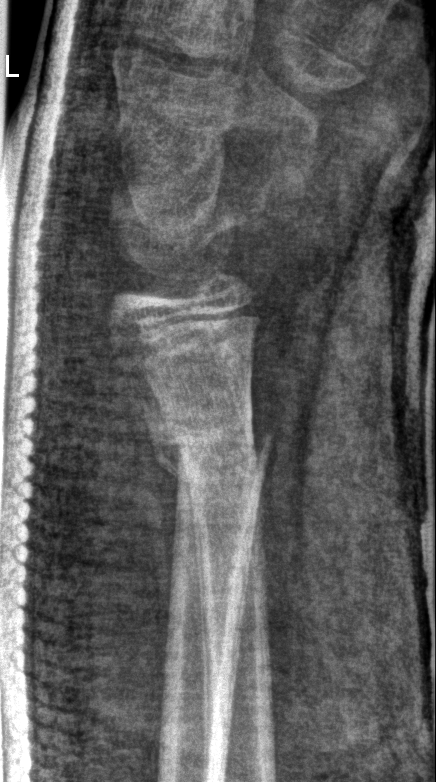
Lat, Lt wrist X-ray, boy, 12.8 yo —
Findings: Bone fracture — [x1=137, y1=388, x2=275, y2=485].